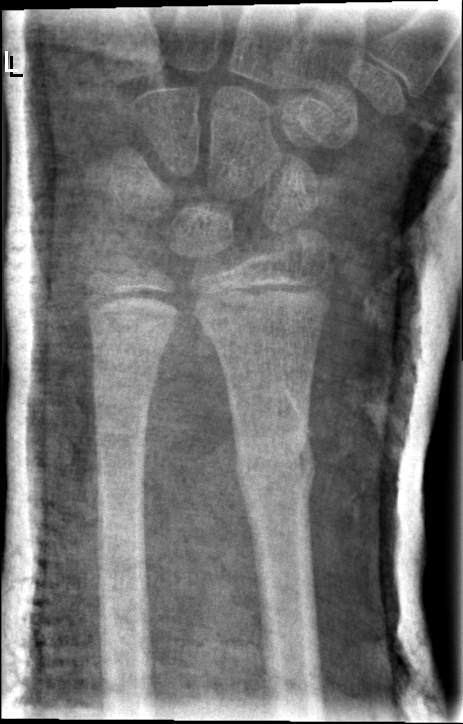
L wrist XR; PA view; follow-up study.
Pixel coordinates, top-left origin, xyxy.
Fx identified at 233,417,318,508; 88,348,164,409.
AO code 23-M/2.1.